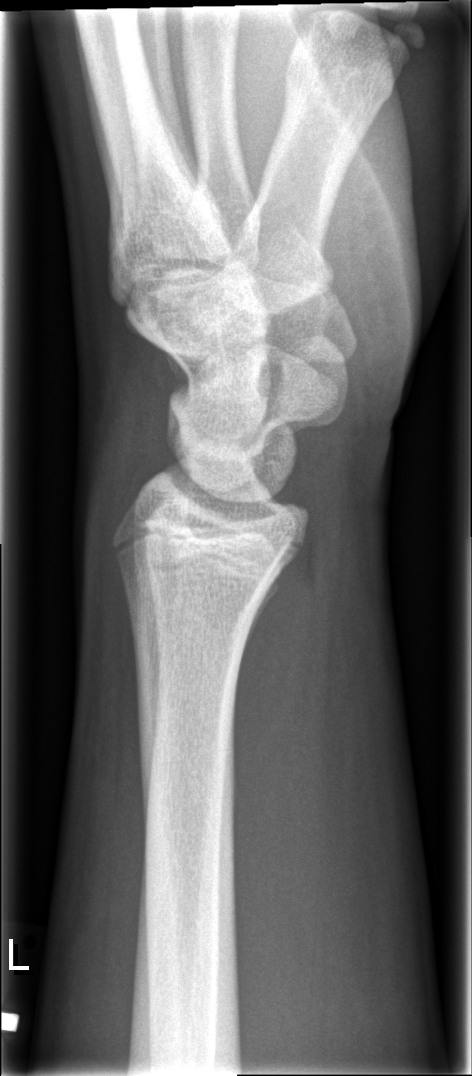

Lat · L pediatric wrist radiograph · age 16.9 y, male · initial study · Siemens
Fx: none.